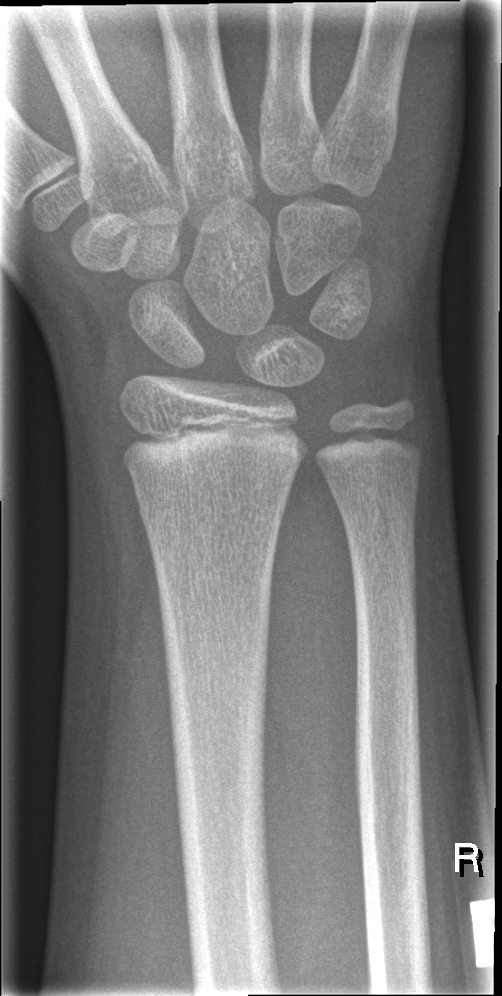
AP; right wrist pediatric wrist radiograph; age 10.5 y, male; index exam.
No fracture bounding box.